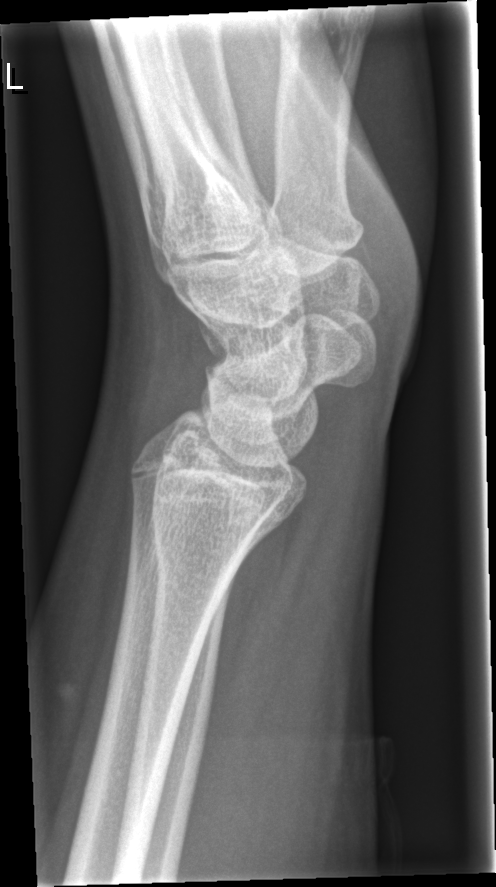
Left wrist pediatric wrist radiograph · lateral view · age 14.6 y, female:
Fx: none labeled